Frontal view; L pediatric wrist radiograph; follow-up study.

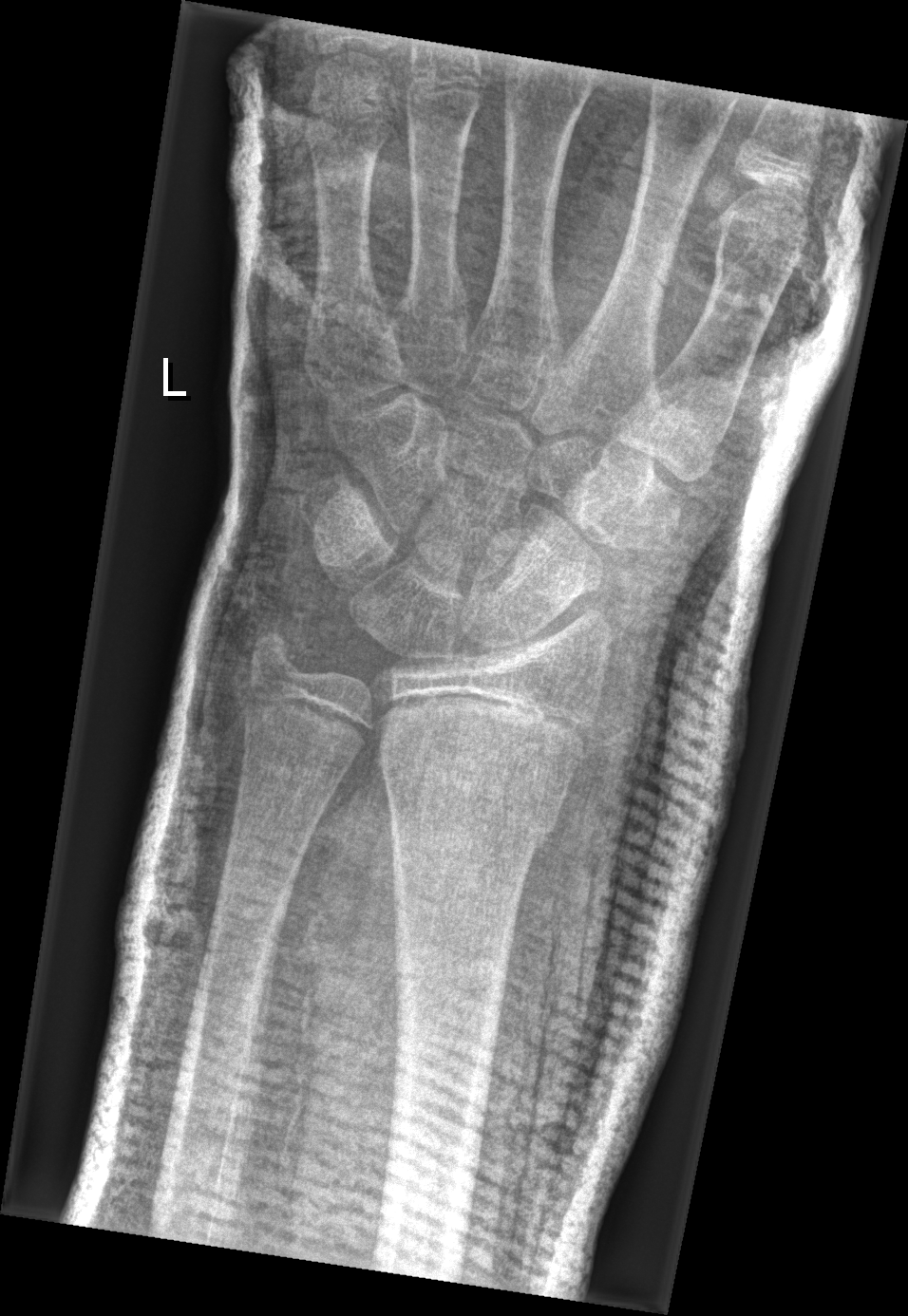

Fx = [x1=375, y1=754, x2=558, y2=856]; [x1=239, y1=607, x2=315, y2=688]